R pediatric wrist radiograph · lateral · 18.4y M · initial study · image 81.5 mm wide 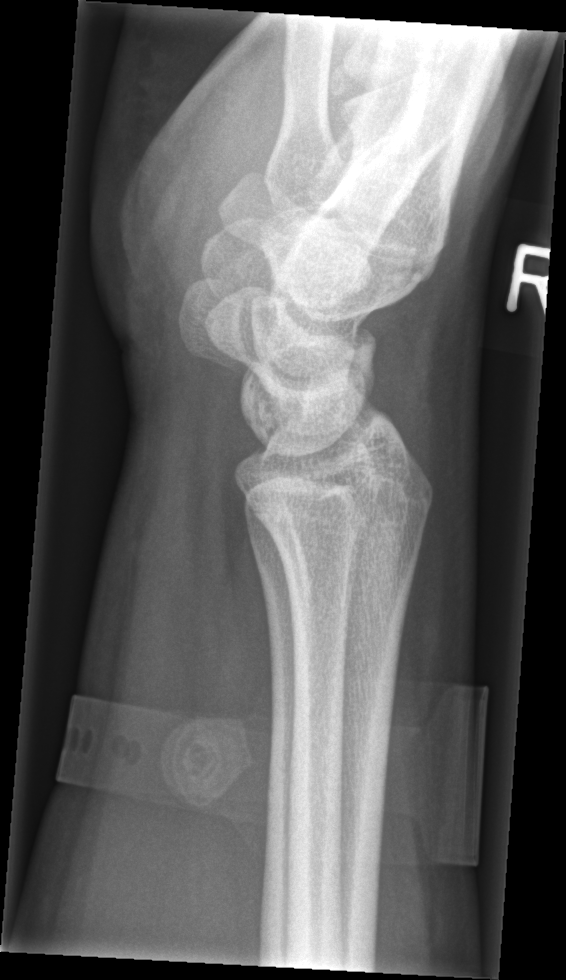

Fracture: none labeled.